Left wrist XR; lat view; 632 x 1180 px: 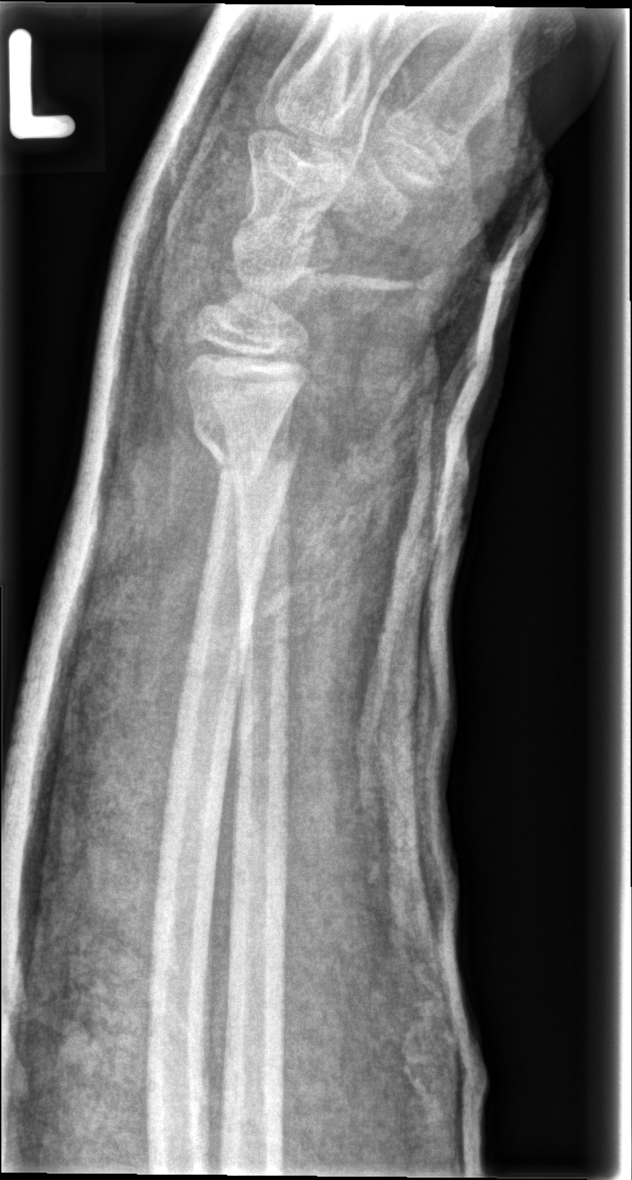
(coordinates are [x1, y1, x2, y2] in image pixels)
Q: Is there a fracture?
A: One bone fracture at (left=189, top=418, right=307, bottom=491)
Q: What is the AO/OTA classification?
A: Fracture classified AO/OTA 23r-M/3.1; 23u-M/2.1; 23u-E/7